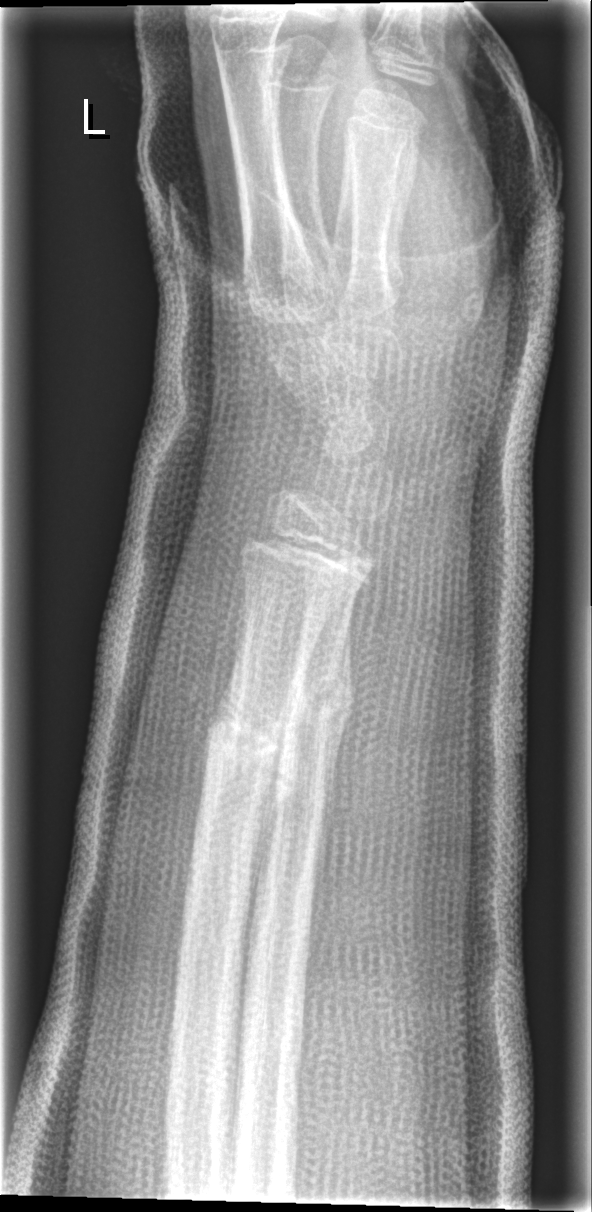
Lt wrist X-ray | lat | age 7.6 y, boy | cast in situ | Siemens:
(coordinates are [x1, y1, x2, y2] in image pixels)
Q: Is there a fracture?
A: Two bone fractures at [201, 706, 298, 770]; [287, 666, 354, 728]
Q: Locate any periosteal reaction.
A: One periosteal thickening at [312, 612, 358, 912]